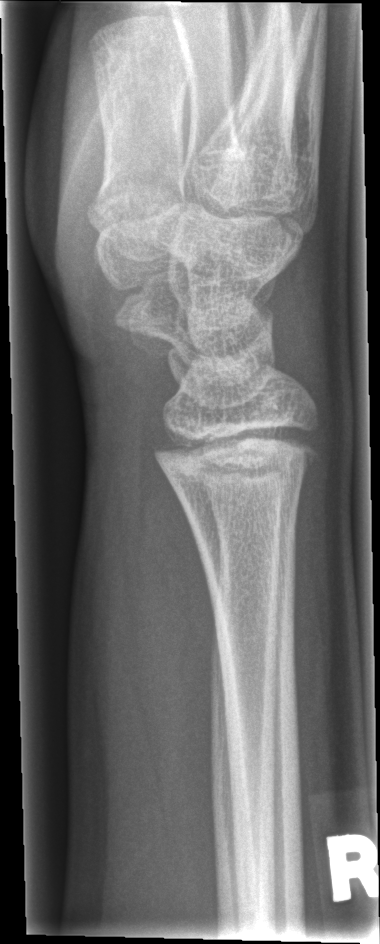
Lat, Rt wrist X-ray:
(coordinates are [x1, y1, x2, y2] in image pixels)
AO classification: 23r-E/2.1
Fx: 1 @ 148 419 327 484
Positive pronator fat-pad sign: 1 @ 135 452 220 868